Posteroanterior; right wrist radiograph; age 6.3 y, girl

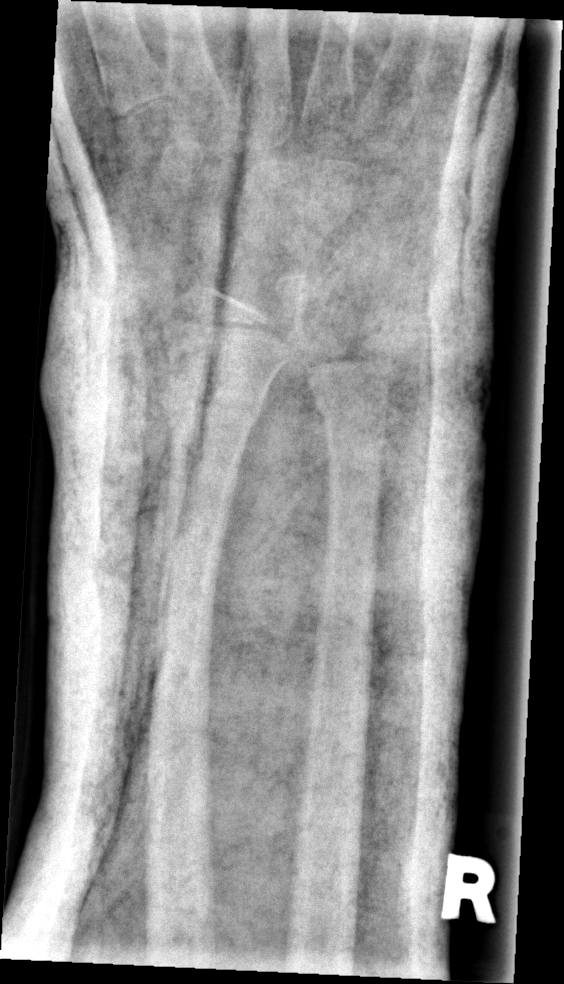

# boxes as x1,y1,x2,y2 (top-left / bottom-right, pixel units)
ao: 23-M/2.1
fracture: 2 @ [x1=159, y1=373, x2=263, y2=433], [x1=313, y1=389, x2=390, y2=433]